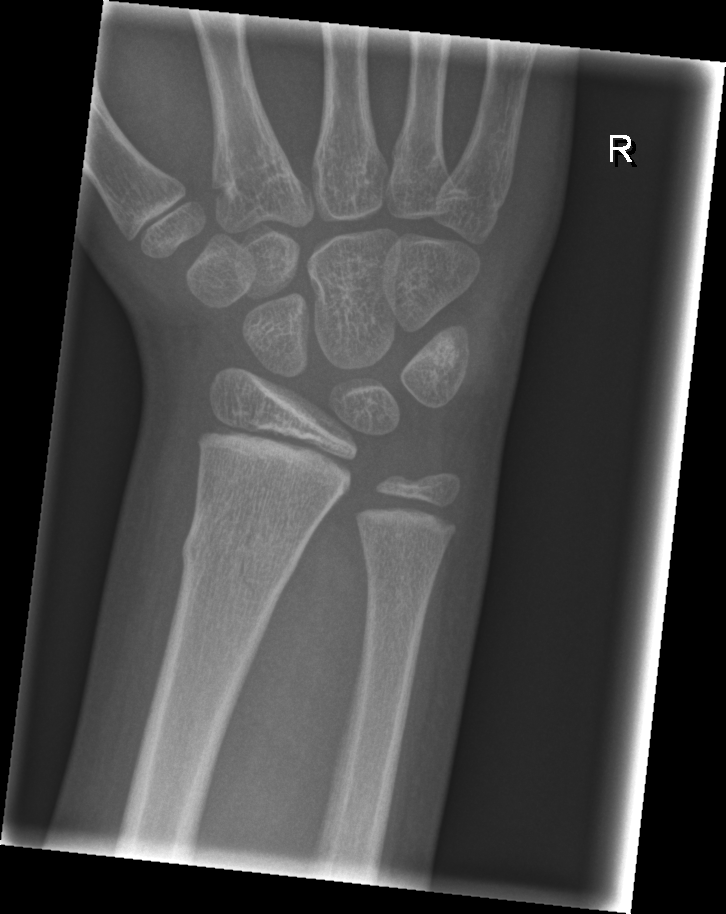 Right wrist radiograph · PA/AP · age 8.6 y, boy · presentation radiograph · image size 726x914.
FINDINGS: Fracture: [x1=175, y1=513, x2=307, y2=578].